Lat projection | left wrist radiograph | subsequent exam:

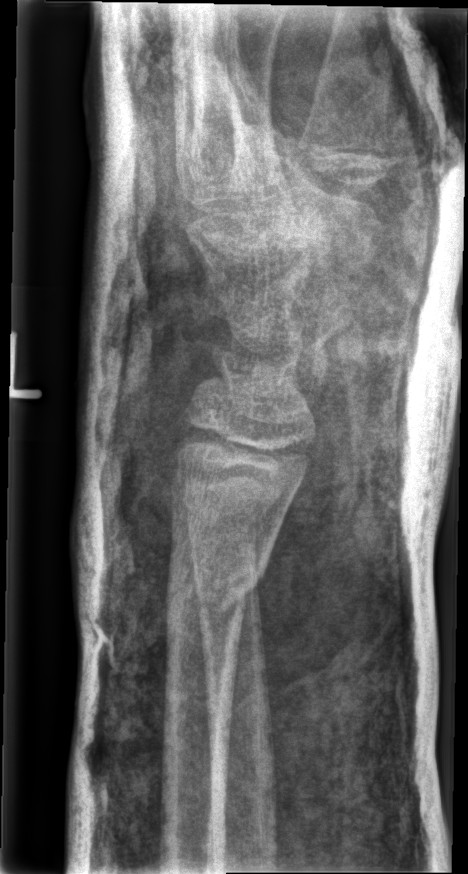 AO code = 23r-M/3.1; 23u-M/2.1
Fx = 1 @ (164, 548, 270, 639)